Posteroanterior projection, Lt wrist X-ray, 7-year-old girl, cast present, acquired on Siemens. 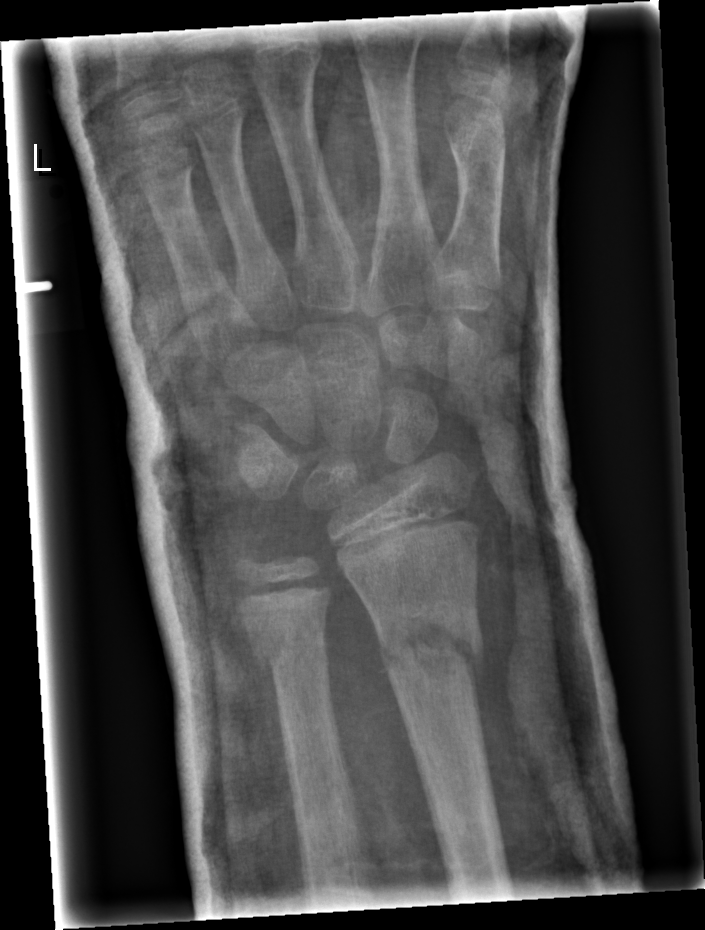 {"ao": "23-M/3.1", "fracture": "374 600 486 682 | 251 614 330 676"}